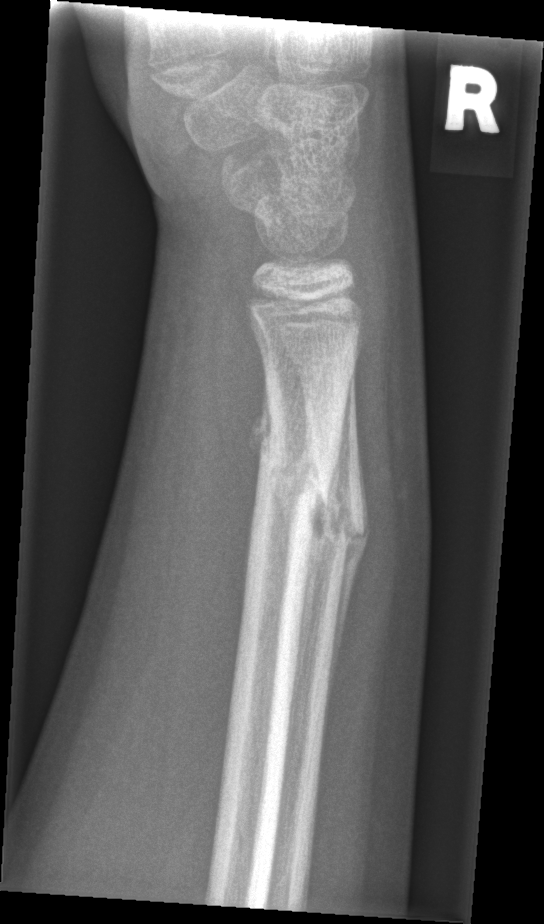 Lat, right wrist plain radiograph of the wrist, follow-up study.
(bounding boxes in image-pixel xyxy)
periosteal new bone: 2 @ [323, 532, 368, 745]; [245, 381, 271, 470]
fracture: 2 @ [248, 396, 336, 516]; [301, 493, 369, 565]
osteopenia: present
AO/OTA: 23-M/3.1; 23u-E/7